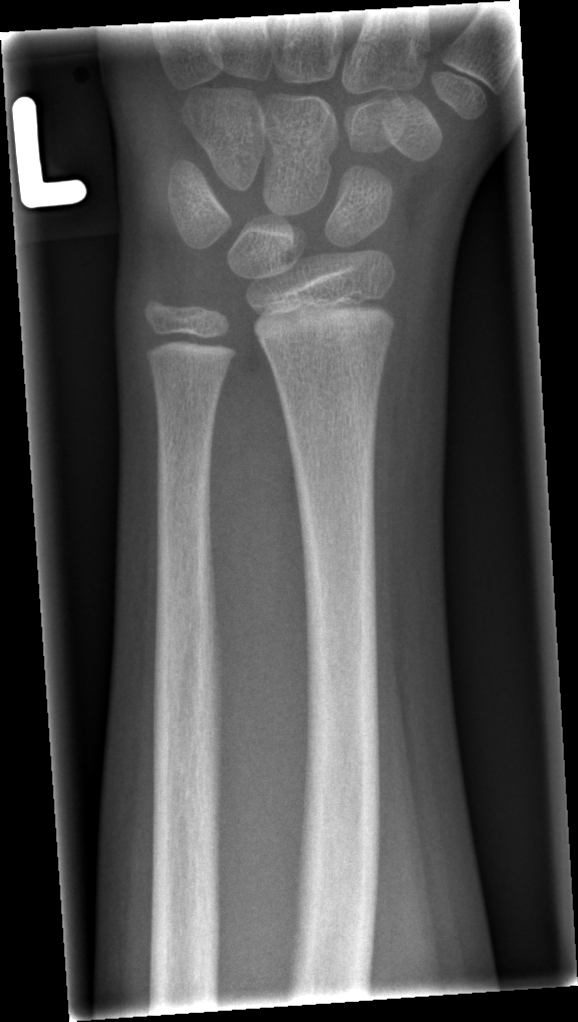

Left wrist plain radiograph of the wrist | frontal view | 6.8-year-old female | image size 578x1022 —
Fx: none.